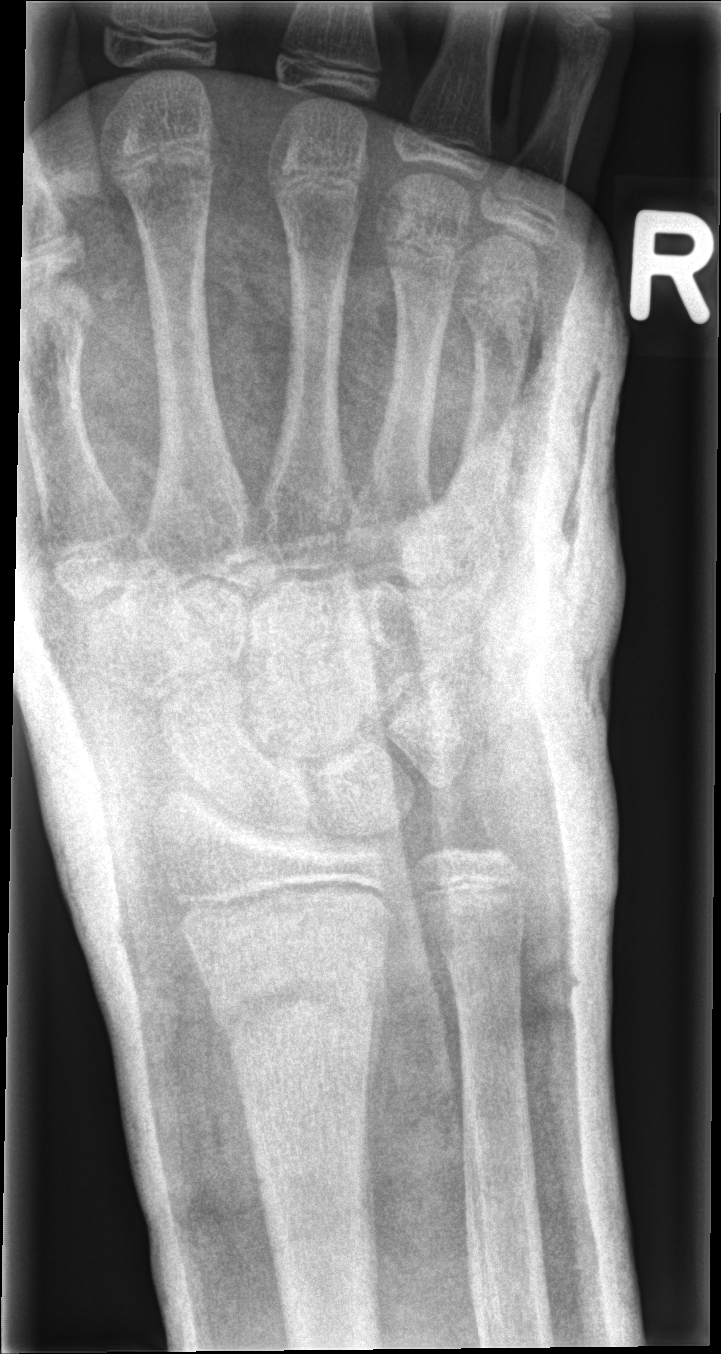
Right wrist X-ray | posteroanterior projection | age 13.1 y, boy:
Bone fracture: 211 955 389 1063
  465 805 534 877. Fracture classified AO/OTA 23r-M/3.1; 23u-E/7. One periosteal reaction at 365 926 389 1135.